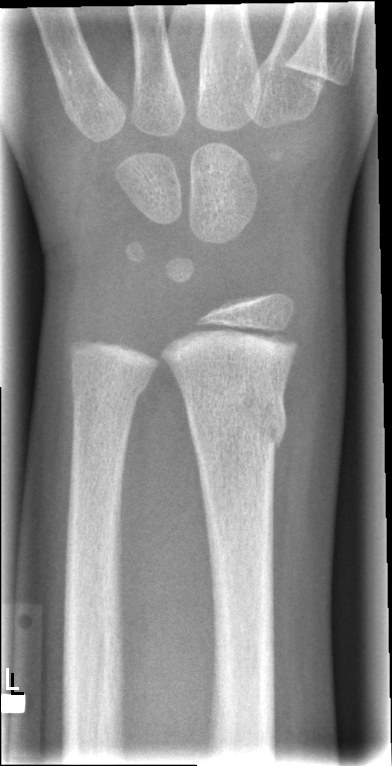
Lt plain radiograph of the wrist, frontal projection, index exam.
* Two fractures at [x1=186, y1=386, x2=288, y2=458]; [x1=68, y1=367, x2=154, y2=407].
* Fracture classified AO/OTA 23-M/2.1.